L wrist plain film; frontal view; 10.2y M; index exam —

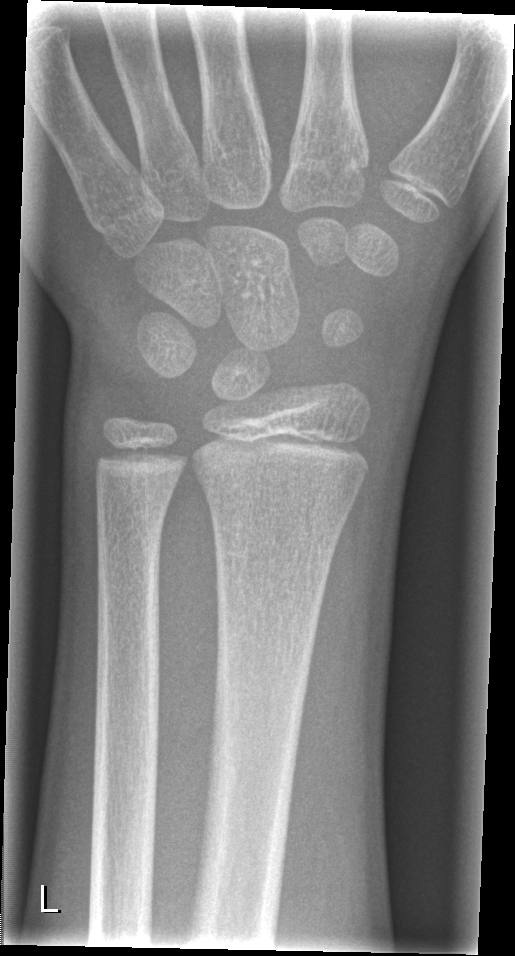
FINDINGS — No fracture labeled.